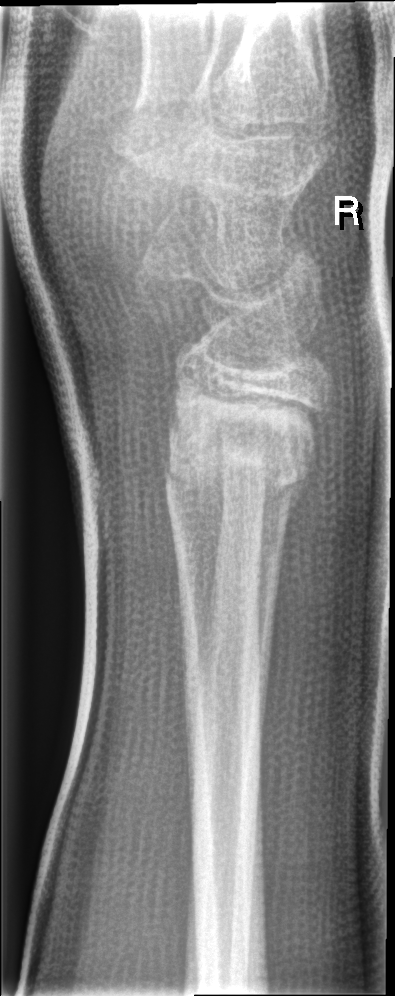

R wrist XR; lat view; subsequent exam; imaged through cast.
  # boxes as x1,y1,x2,y2 (top-left / bottom-right, pixel units)
  ao: 23r-M/3.1; 23u-E/7
  fracture: 1 @ (158, 394, 328, 528)